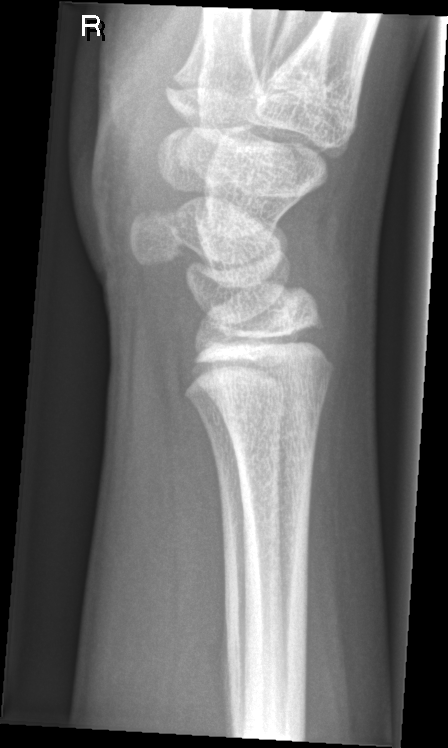 Lat, right wrist plain radiograph of the wrist, acquired on Siemens, 448 x 748 px
Fx: none.